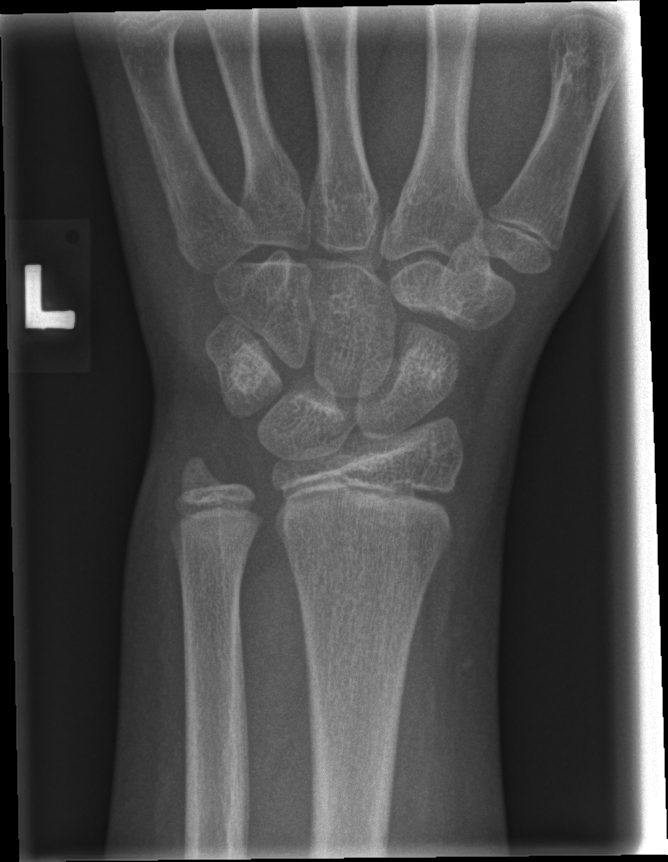 Lt wrist X-ray | AP view | 9.5-year-old female | 668 by 862 pixels.
No fracture labeled.